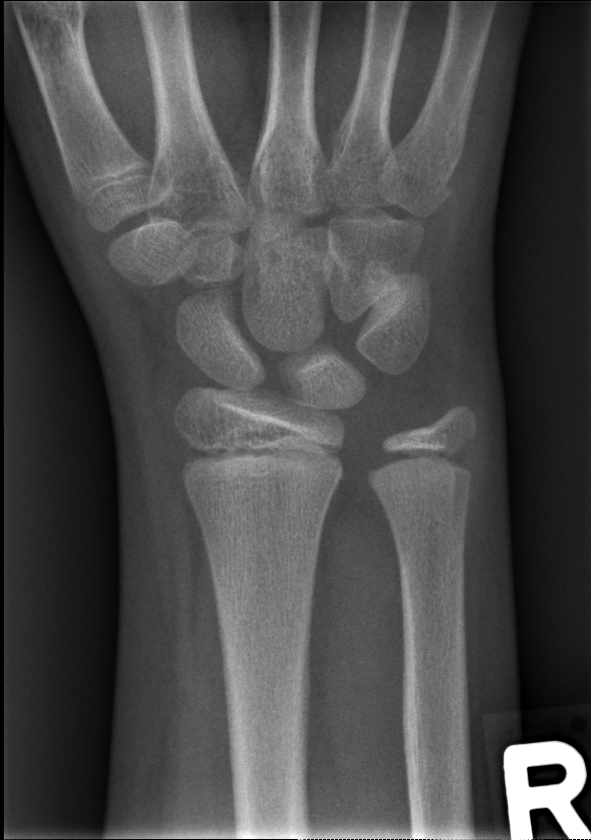 Rt pediatric wrist radiograph; PA.
No fracture annotation.